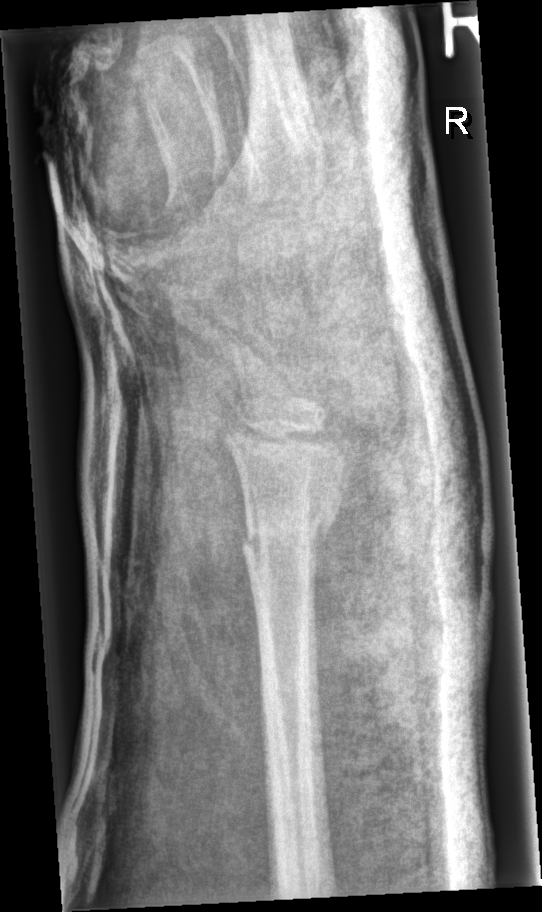

R pediatric wrist radiograph; lat projection; 8.8-year-old male; image 78.0 mm wide —
Pixel coordinates, top-left origin, xyxy. Fracture classified AO/OTA 23r-M/3.1; 23u-M/2.1. Bone fracture — 235,497,339,569.